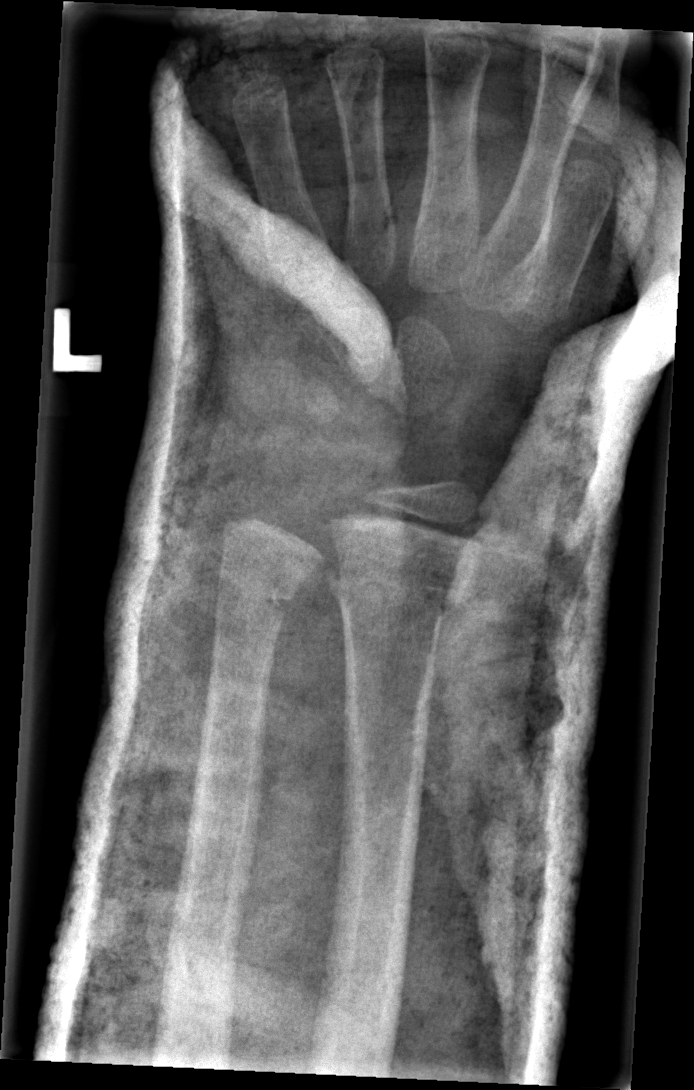 AP view · left wrist radiograph · 5.8y M
* Pixel coordinates, top-left origin, xyxy.
* AO/OTA classification: 23-M/3.1.
* Fx: <332,555>-<474,629>, <211,564>-<299,625>.